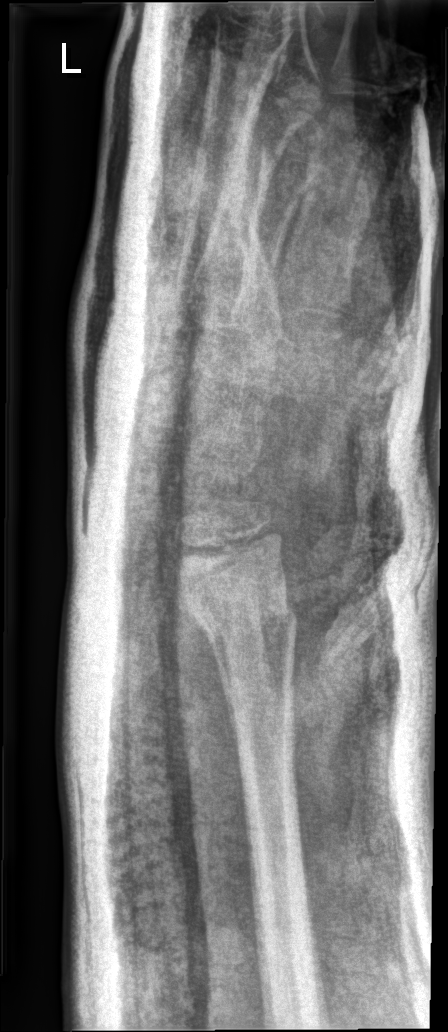 Lateral; left wrist pediatric wrist radiograph; 8.3-year-old female; imaged through cast:
Coordinates are [x1, y1, x2, y2] in image pixels. Fx identified at (left=182, top=584, right=300, bottom=647).